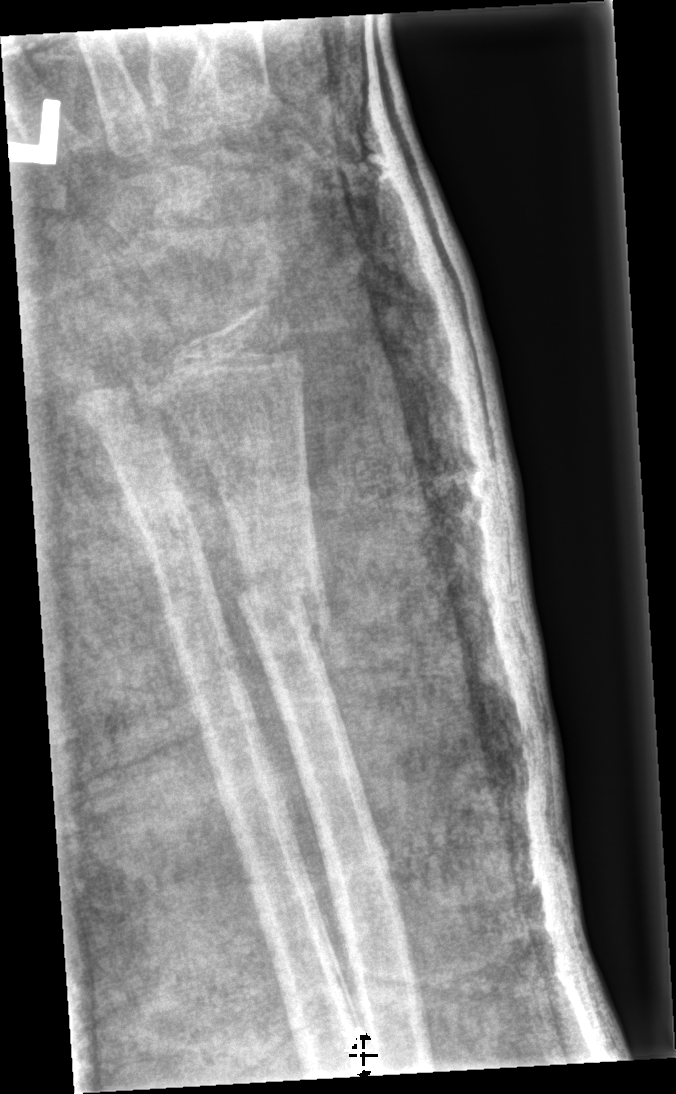 Lt wrist X-ray · AP projection
- Fracture classified AO/OTA 22-D/4.1.
- Bone fracture identified at [x1=234, y1=565, x2=333, y2=645], [x1=175, y1=646, x2=244, y2=698].